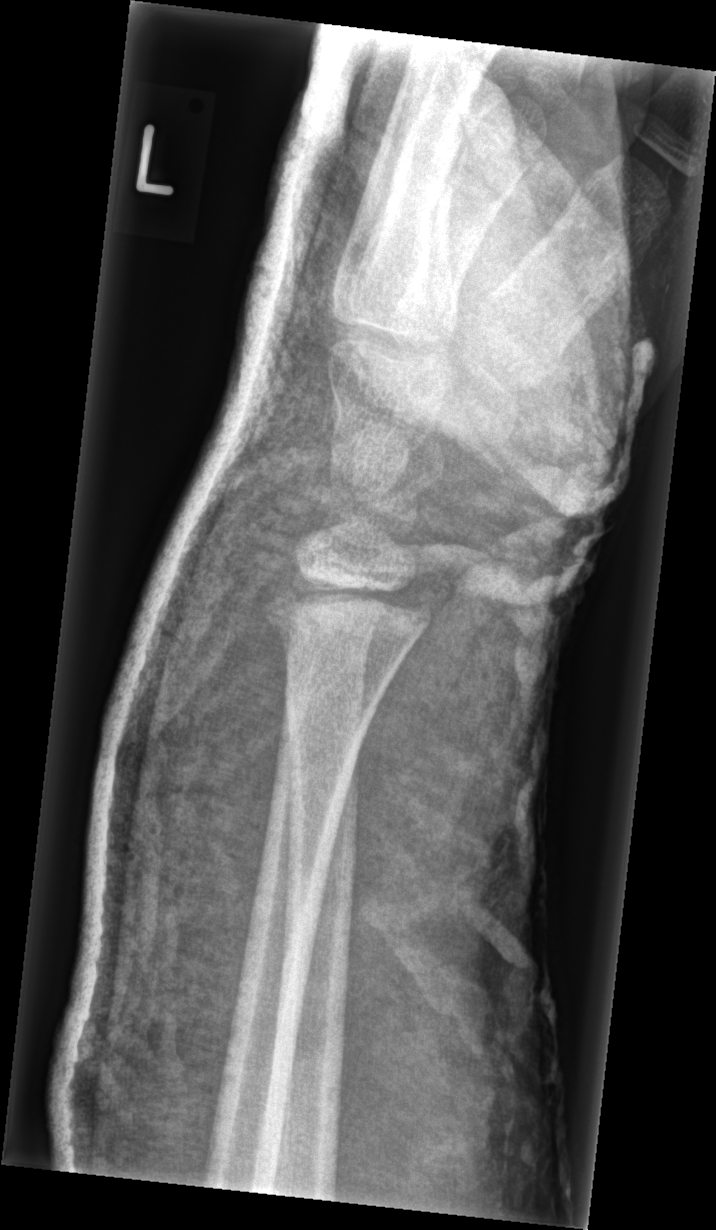 Lat projection; left pediatric wrist radiograph; age 9.8 y, male; follow-up; cast present; Siemens:
- Coordinates are [x1, y1, x2, y2] in image pixels.
- Fx: (256, 567, 439, 674).